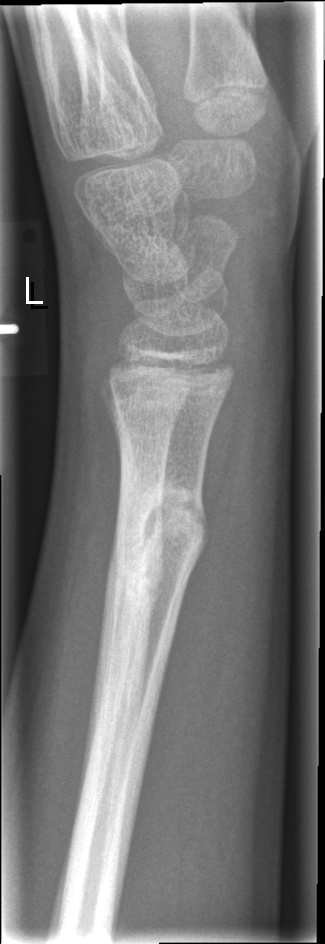
Lat projection, left pediatric wrist radiograph
Boxes as x1,y1,x2,y2 (top-left / bottom-right, pixel units).
One bone fracture at bbox(106, 479, 213, 579).